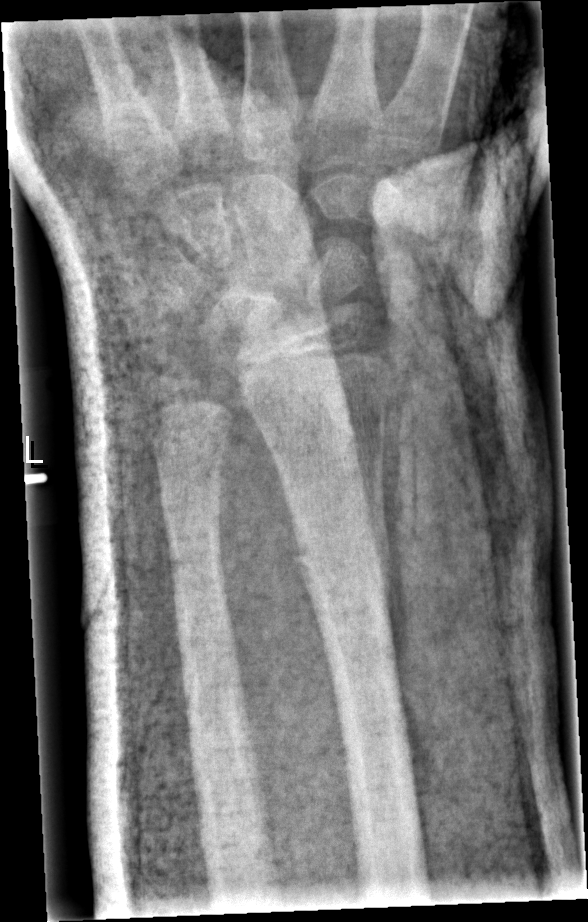 Left wrist plain film · PA/AP projection · 8.2-year-old girl.
ao: 23r-M/3.1; 23u-M/2.1
fracture: (292, 521, 393, 600)